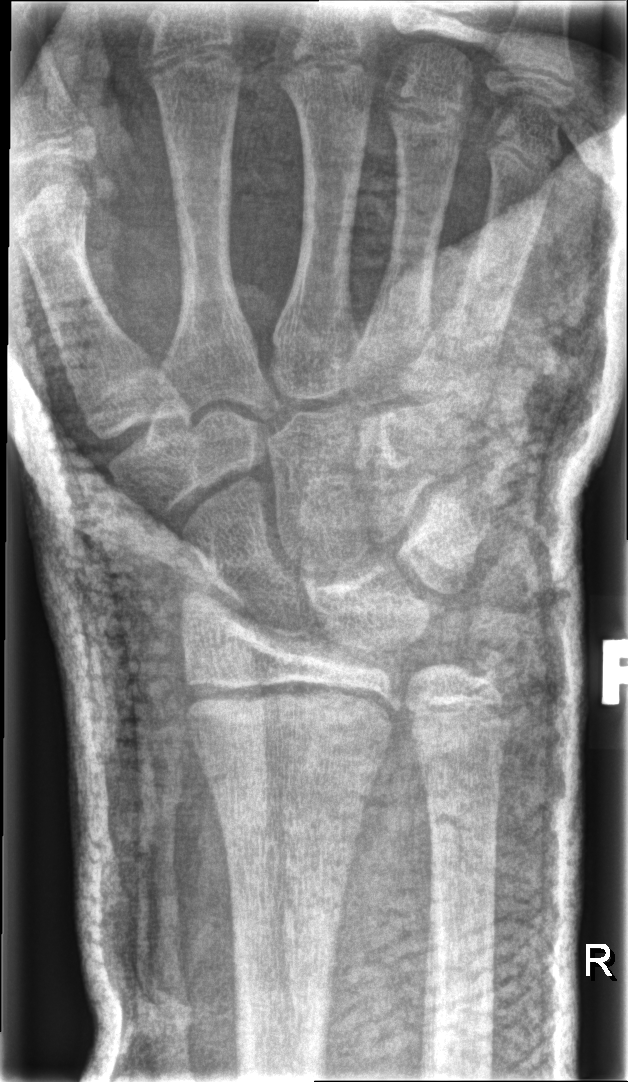 R pediatric wrist radiograph | PA/AP | pediatric patient (male, age 13.8) | cast present | 90.4 mm image width | image size 628x1082.
Fracture: (left=181, top=668, right=398, bottom=747), (left=457, top=637, right=521, bottom=701)
AO/OTA: 23r-E/2.1; 23u-E/7